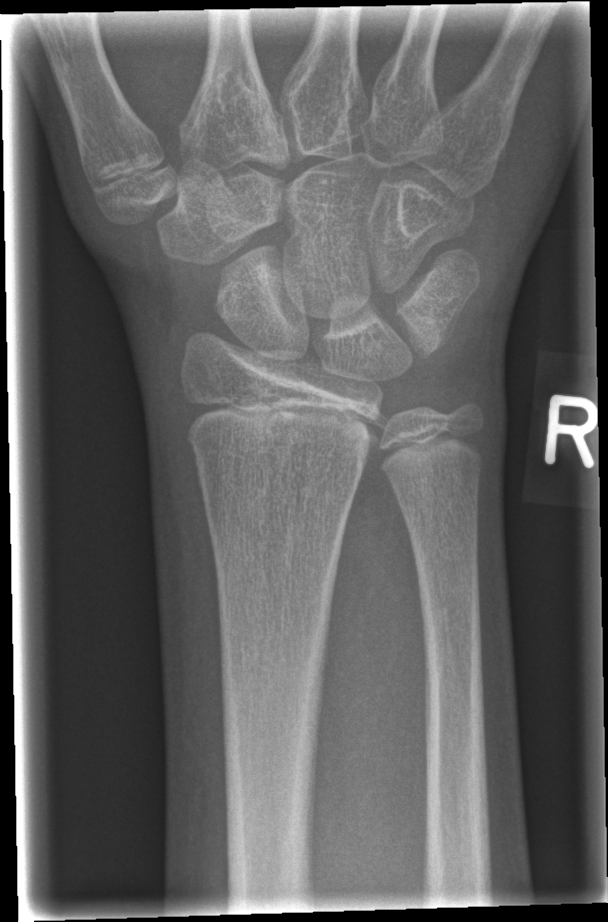

Posteroanterior, R pediatric wrist radiograph, index exam, detector: Siemens:
No fracture bounding box.